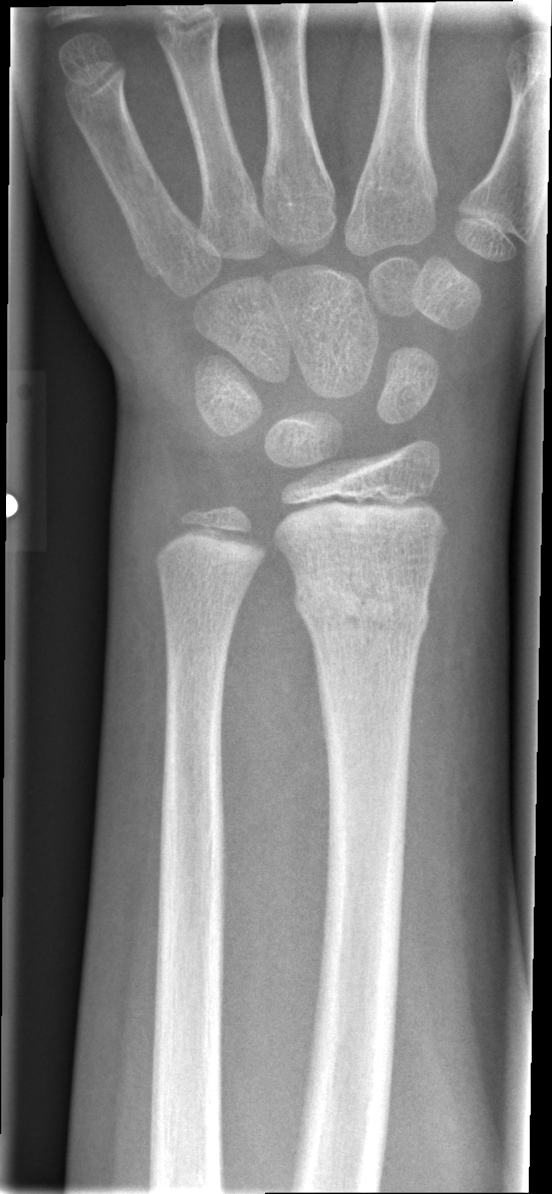
Left plain radiograph of the wrist | posteroanterior view | 8.6y M
Bounding boxes in image-pixel xyxy. Fracture classified AO/OTA 23r-M/2.1. Fx — (289, 574, 434, 652).